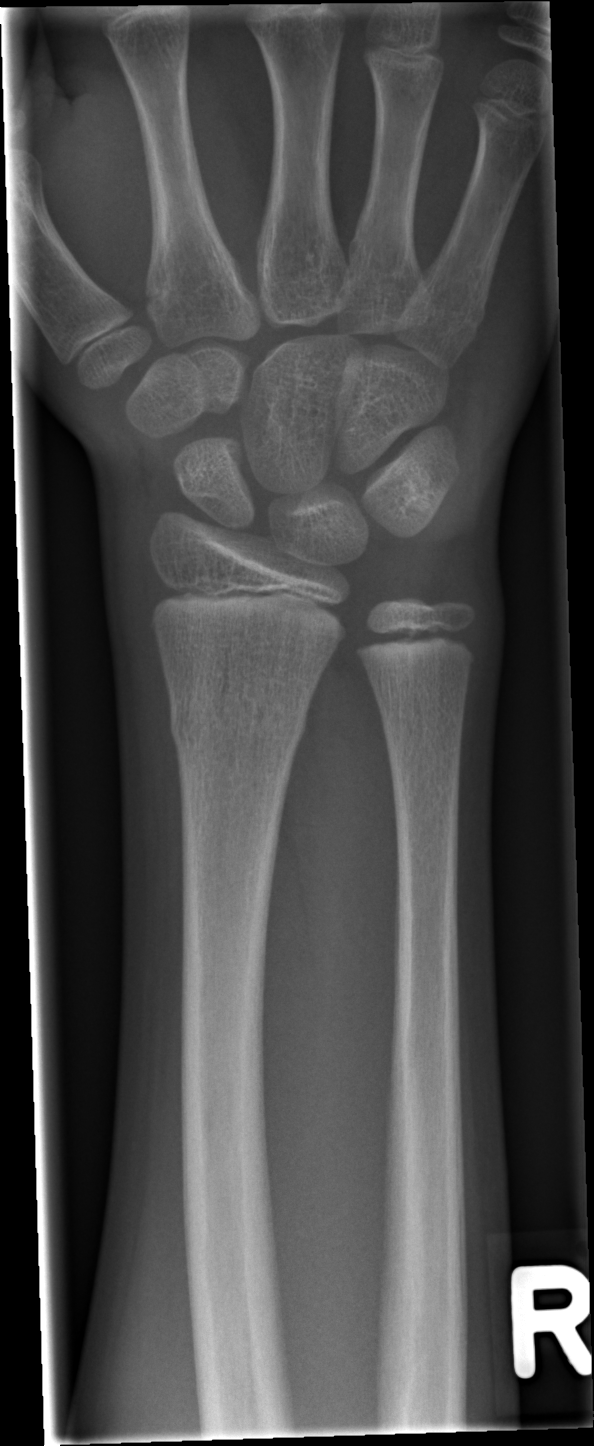
PA projection | right wrist plain film.
(boxes as x1,y1,x2,y2 (top-left / bottom-right, pixel units))
Fx: 1 @ (left=165, top=687, right=311, bottom=757)
AO code: 23r-M/2.1